Right wrist plain radiograph of the wrist, PA/AP —
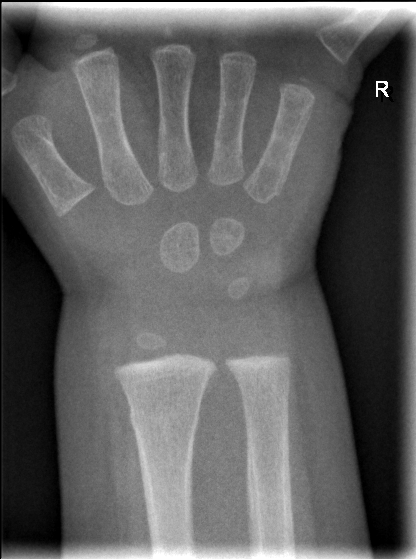
AO code: 23r-M/2.1
Fracture: 1 @ (left=128, top=403, right=200, bottom=436)